Left wrist X-ray, posteroanterior — 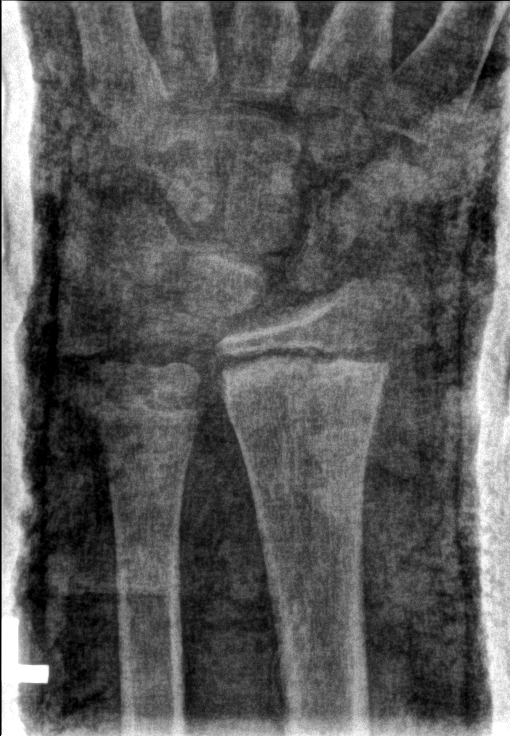
{
  "_coords": "coordinates are [x1, y1, x2, y2] in image pixels",
  "fracture": "1 @ 215,344,397,410"
}